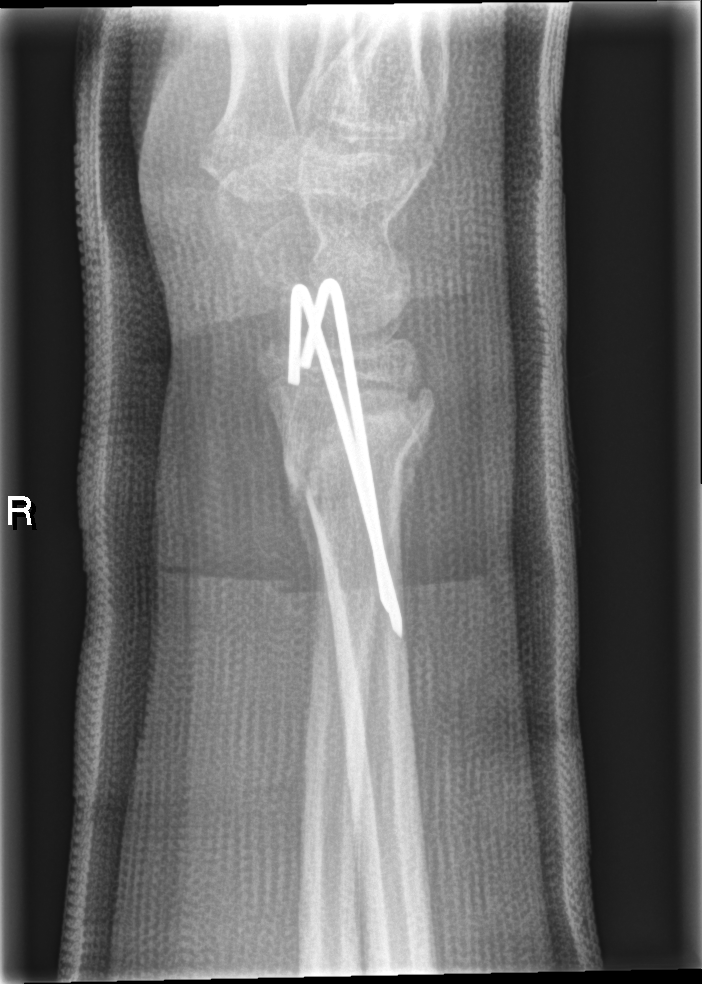
Lat, Rt wrist plain film, cast in situ, 702 x 984 px
FINDINGS — One metallic hardware at <287,279>-<403,641>. Periosteal thickening identified at <393,406>-<432,612>, <283,483>-<333,635>. AO/OTA classification: 23r-E/2.2. Bone fracture: <277,371>-<440,519>.